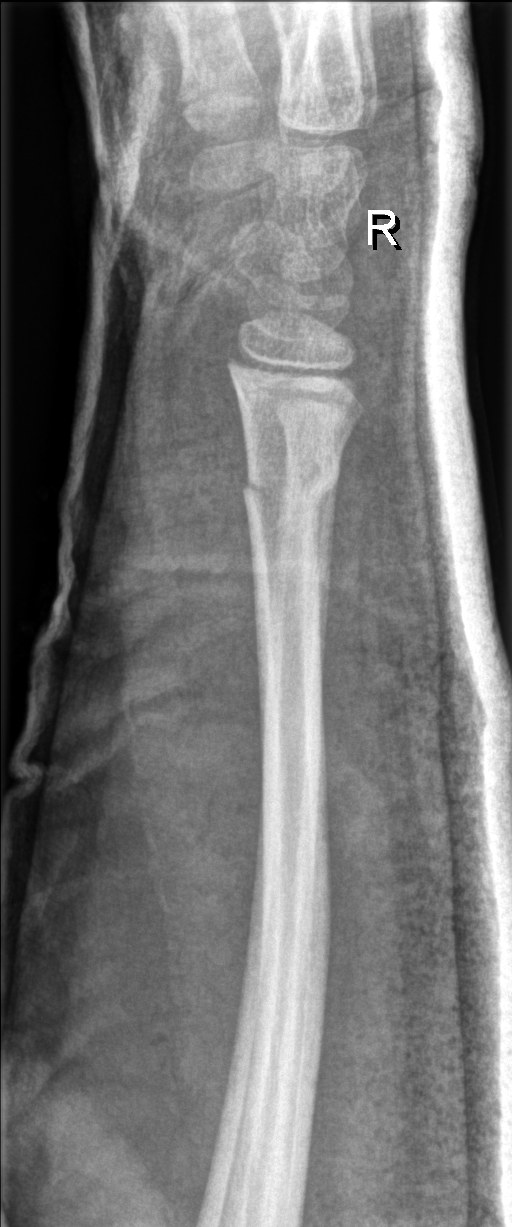 Lat view, R plain radiograph of the wrist, 7.8y F, subsequent exam, cast in situ, detector: Siemens:
- Fx: bbox(237, 441, 342, 513).